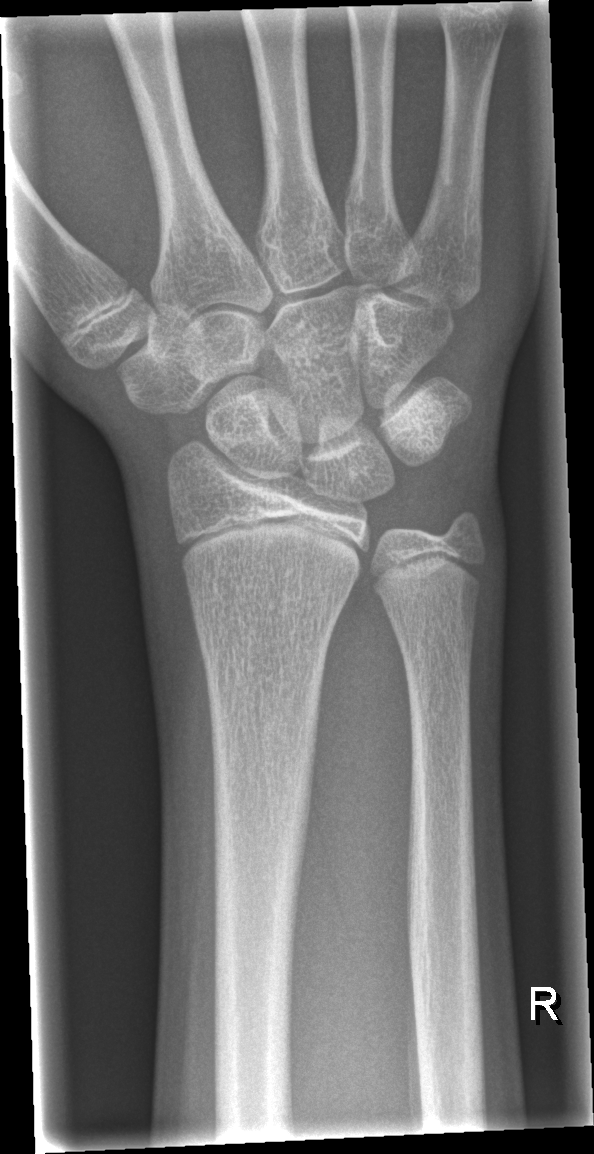 Rt wrist radiograph, AP projection, pediatric patient (female, age 13.2), initial study:
FINDINGS: No fracture annotation.